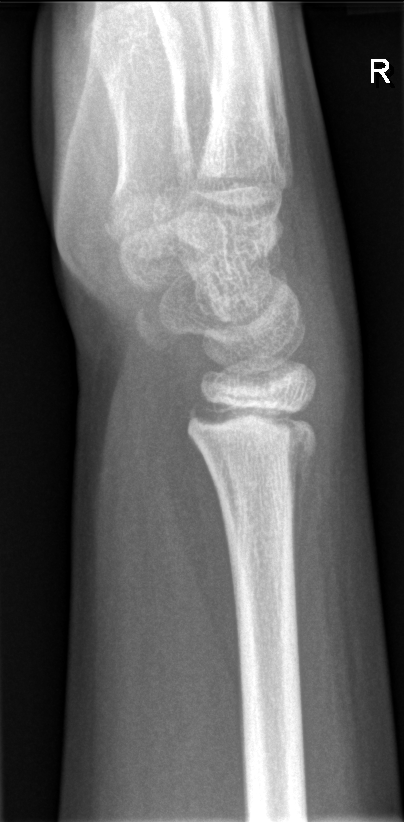 Rt pediatric wrist radiograph; lateral view; 8.4-year-old girl; 404 x 822 px:
* One fracture at bbox(183, 391, 320, 494).
* AO/OTA classification: 23r-E/2.1; 23u-E/7.